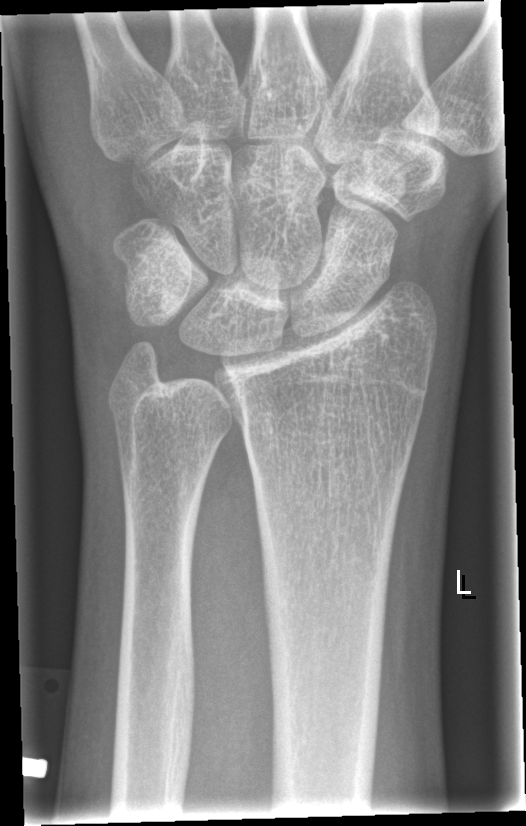
AP | L wrist plain film | girl, 17.5 yo | image width 75.7 mm.
FINDINGS — Fracture: none labeled.